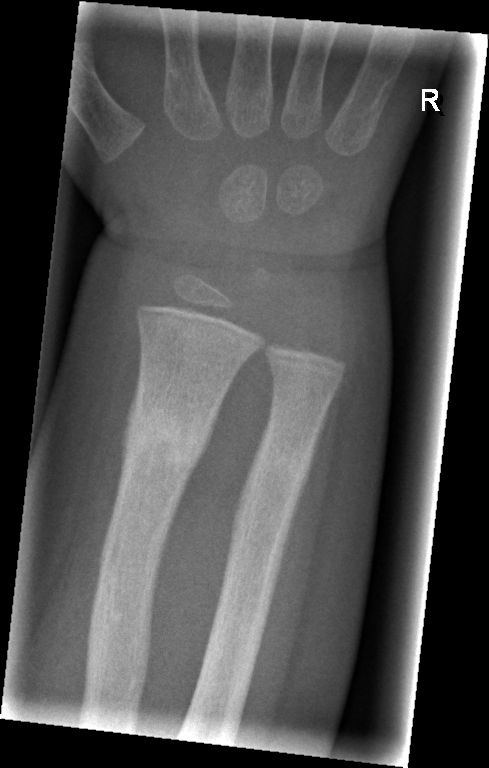 Right wrist X-ray; frontal projection; male, 1.7 yo; Siemens.
• Fx — (left=119, top=406, right=214, bottom=464) (left=256, top=436, right=312, bottom=482).
• Fracture classified AO/OTA 23-M/2.1.